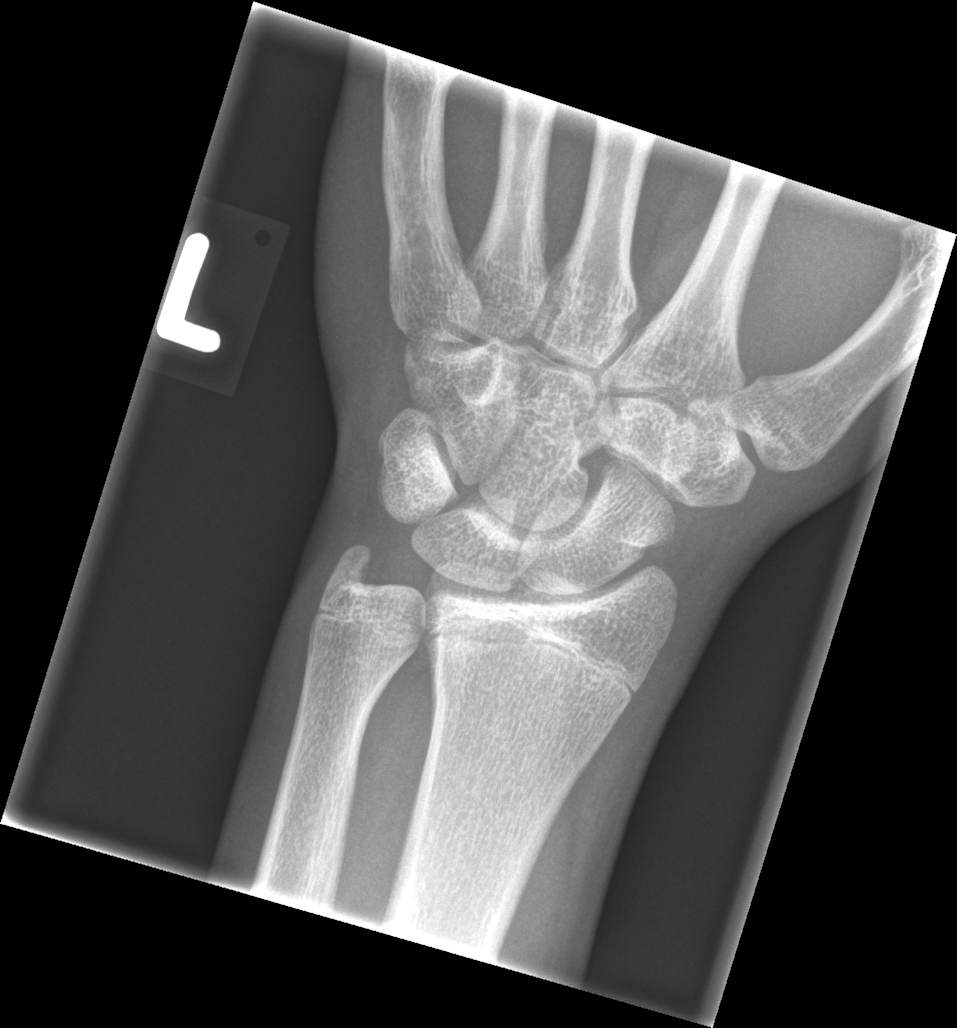
L wrist radiograph; PA projection —
{"fracture": "none labeled"}